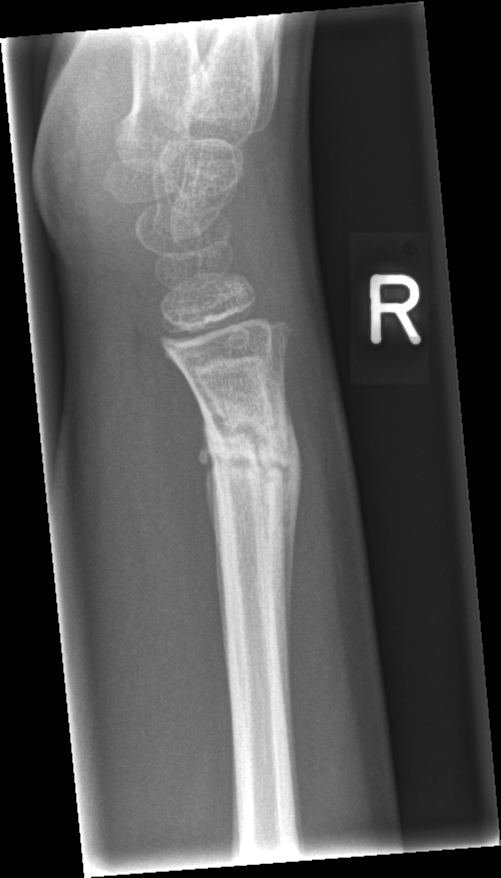
Lateral projection, R pediatric wrist radiograph, pediatric patient (male, age 7.4), follow-up, image width 72.1 mm.
FINDINGS: AO code 23-M/3.1. One fracture at (202, 410, 295, 500). Periosteal reaction: (197, 423, 229, 651), (281, 381, 305, 676).